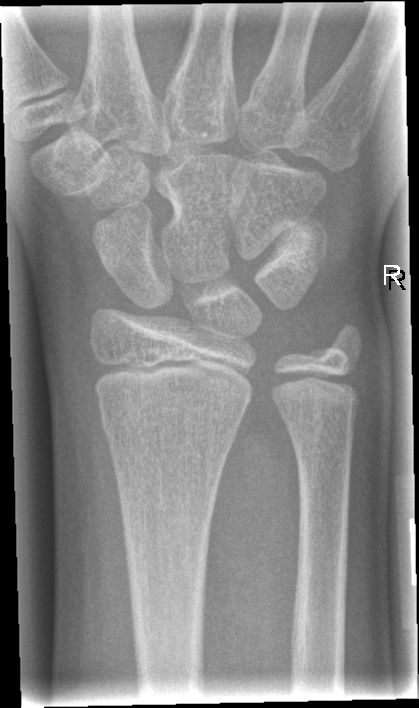 PA/AP view; Rt wrist X-ray; 10.3y F; acquired on Siemens; image width 60.3 mm —
FINDINGS: AO/OTA classification: 23r-M/2.1. Fracture — 100,393,244,446.